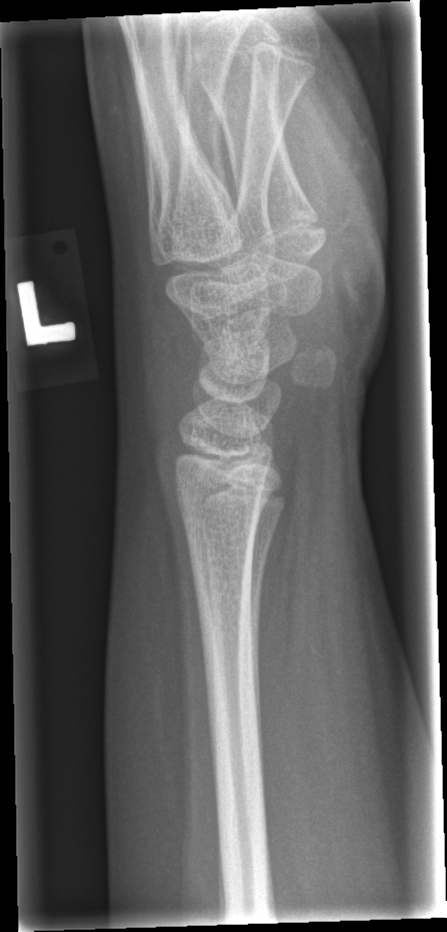

Lateral projection · left wrist radiograph · 9.5-year-old female · index exam · Siemens.
fracture = none labeled